Lat projection · Lt wrist radiograph · pediatric patient (male, age 11.4) · subsequent exam · in cast. 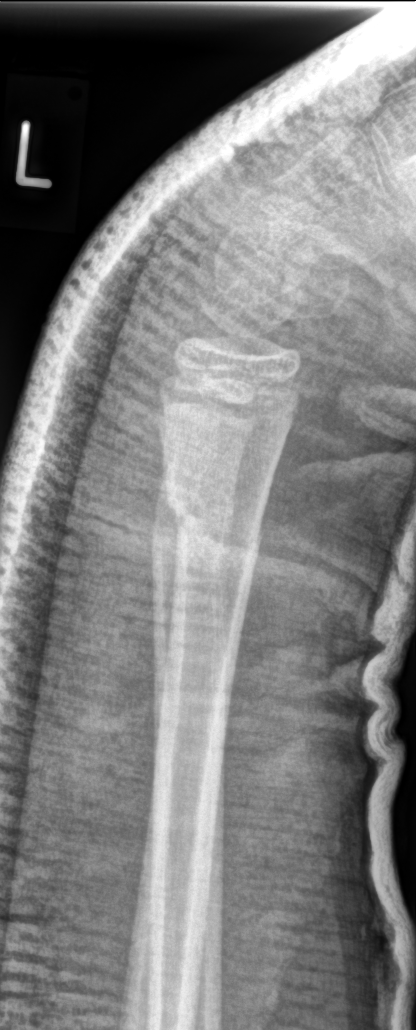

  fracture: 1 @ [x1=160, y1=482, x2=264, y2=566]
  ao: 23r-M/3.1; 23u-M/2.1; 23u-E/7